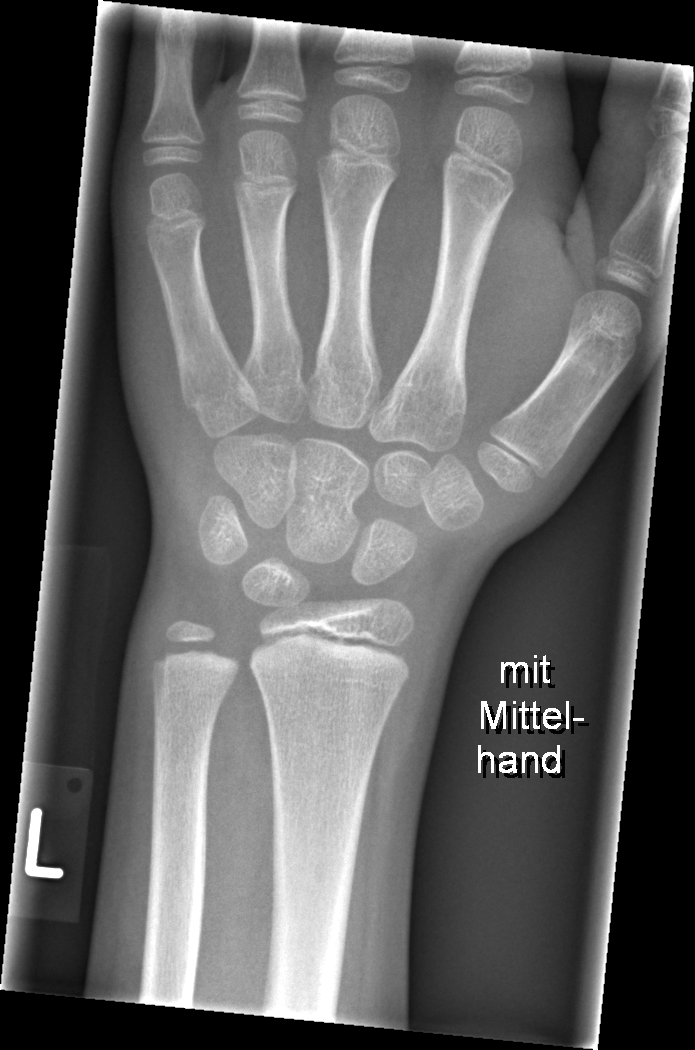
L wrist plain film | posteroanterior view | 8.1y F
Fracture: none labeled.